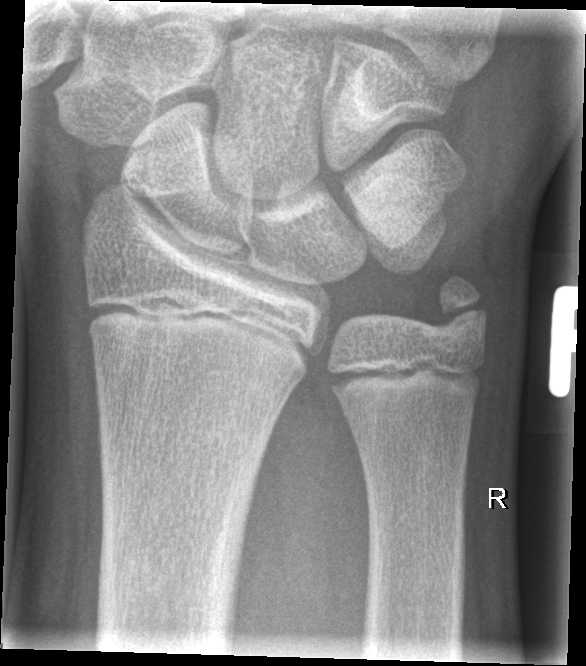 AP view | right wrist plain film —
* Boxes as x1,y1,x2,y2 (top-left / bottom-right, pixel units).
* Fx — 426,267,493,351.